Wrist XR, frontal view, female, 4 yo, presentation radiograph, detector: Siemens — 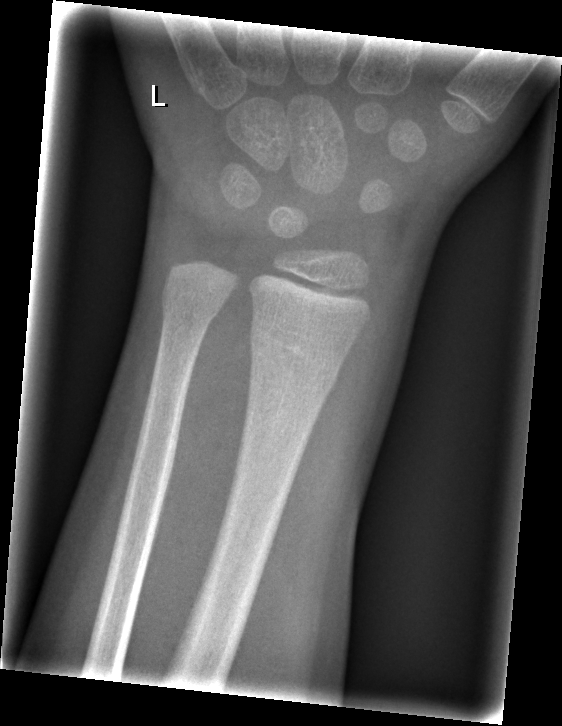 Pixel coordinates, top-left origin, xyxy. AO/OTA classification: 23-M/2.1. Fractures — (left=247, top=316, right=340, bottom=394); (left=156, top=281, right=227, bottom=331).